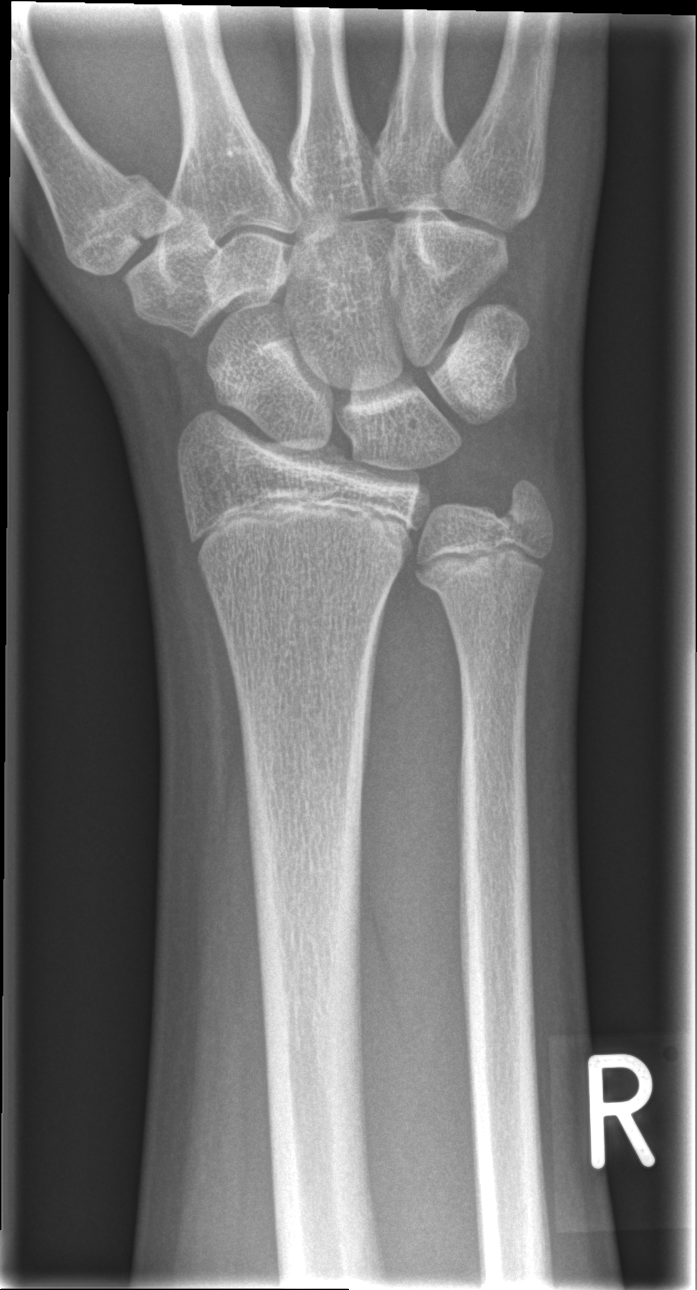 Right wrist XR · AP view · age 15.3 y, male · initial study
  fracture: 1 @ (left=408, top=476, right=557, bottom=605)
  ao: 23u-E/4